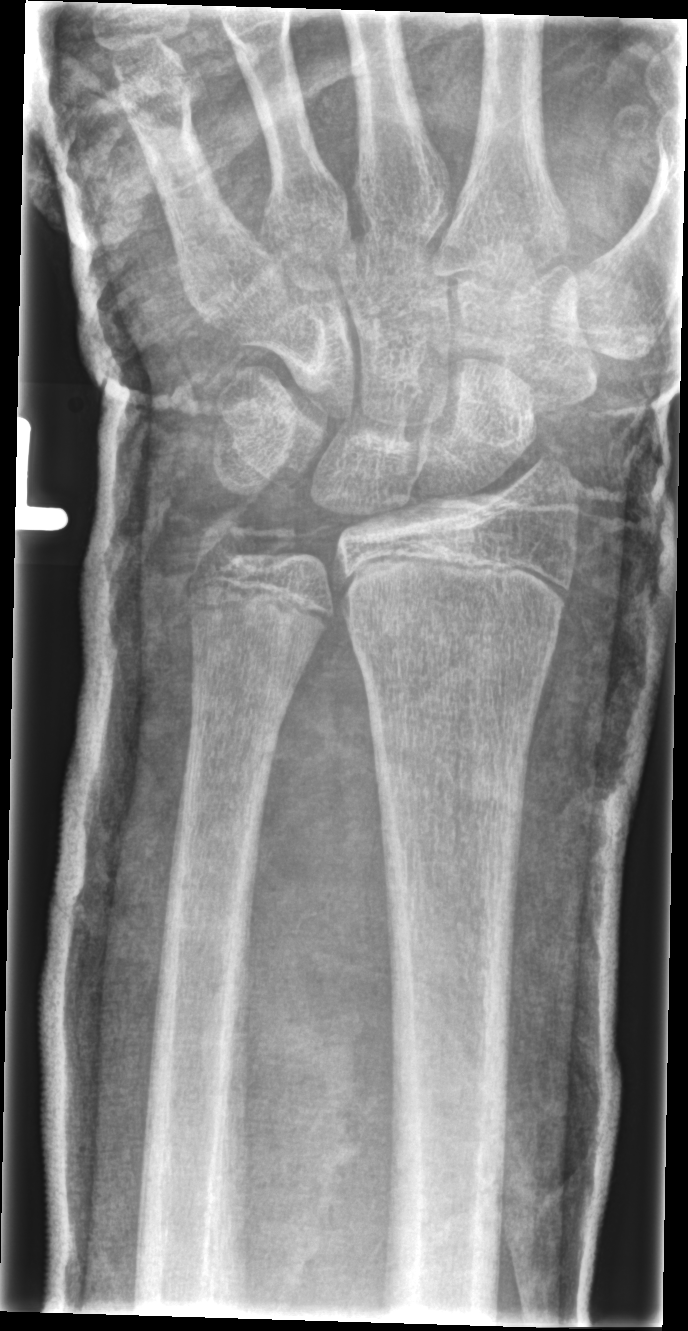 Left wrist radiograph, posteroanterior projection, in cast —
AO code 23r-M/2.1; 23u-E/7. Fracture present but not clearly seen in this view.